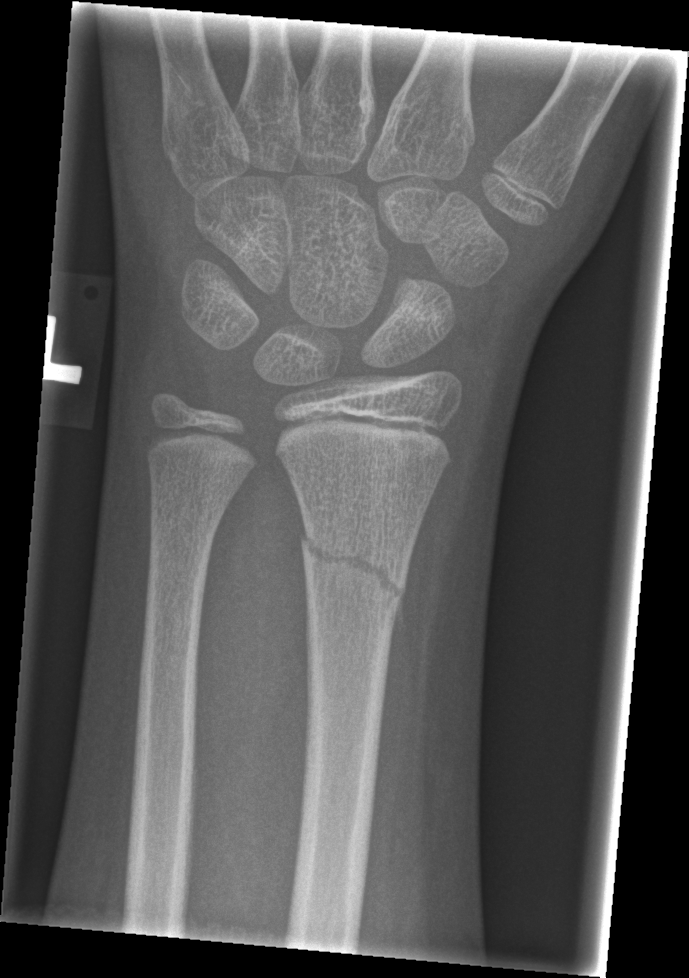

PA; L wrist radiograph; 10.5y M; detector: Siemens —
  fracture: 297,519,413,618
  ao: 23r-M/3.1